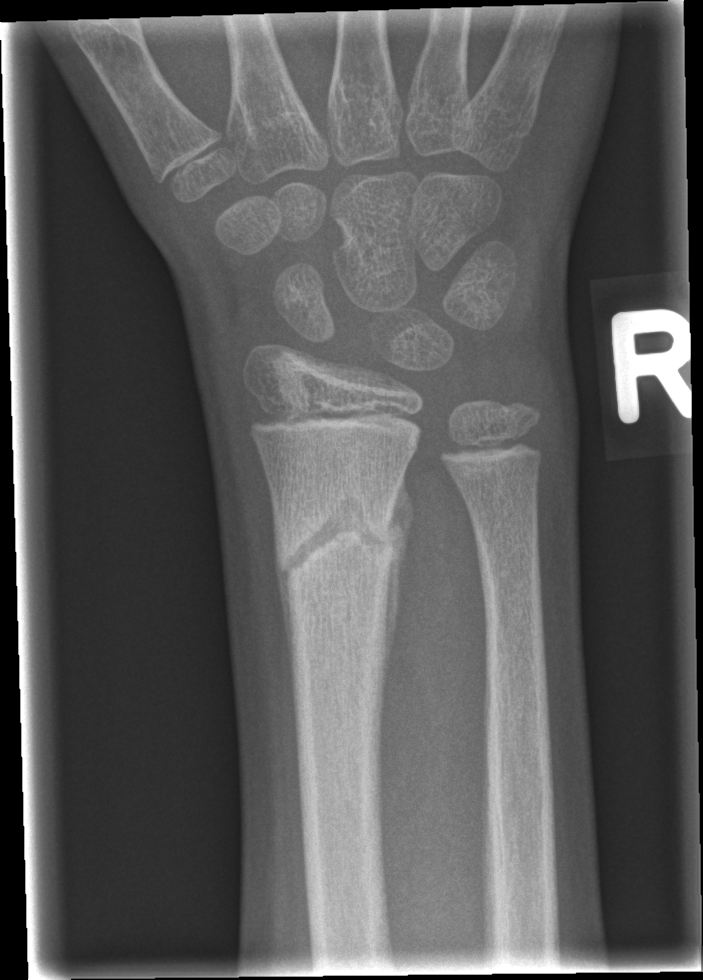 Right wrist XR | PA/AP view | image width 101.2 mm.
Coordinates are [x1, y1, x2, y2] in image pixels.
Bone fracture: 271 472 407 588.
Two periosteal new bone at 380 467 415 700
  271 497 295 681.
Osteopenia.